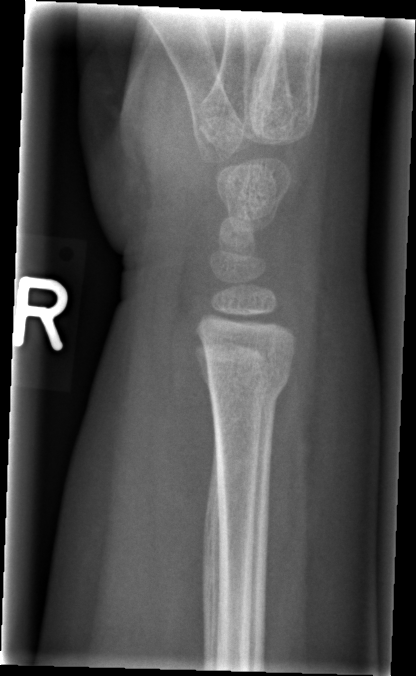
Right pediatric wrist radiograph, lateral projection, 4.4-year-old female.
Boxes as x1,y1,x2,y2 (top-left / bottom-right, pixel units).
Fracture — <206,365>-<291,409>.
Fracture classified AO/OTA 23-M/2.1.